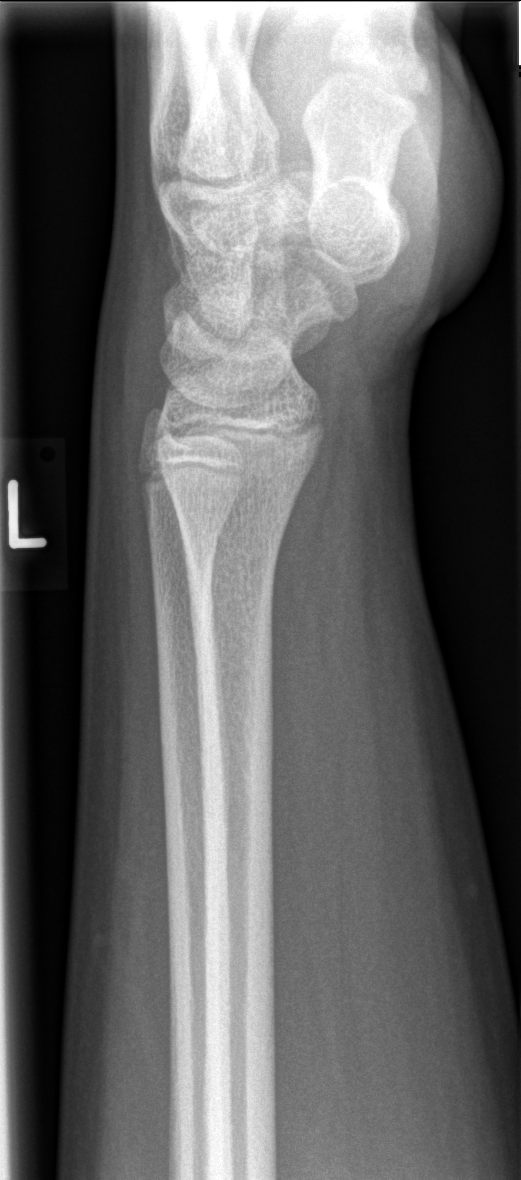

Lt plain radiograph of the wrist | lateral view | 13.8-year-old male | Siemens:
  fracture: none labeled